Lateral projection · L wrist XR · 422x823.
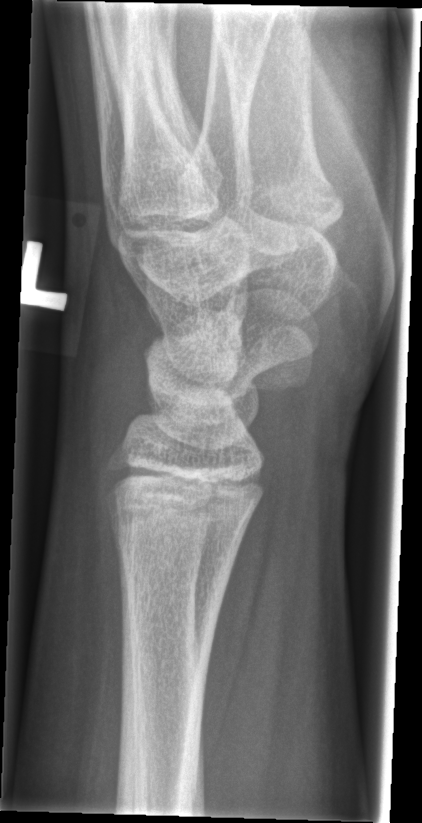
Q: Locate any fractures.
A: No fracture annotation